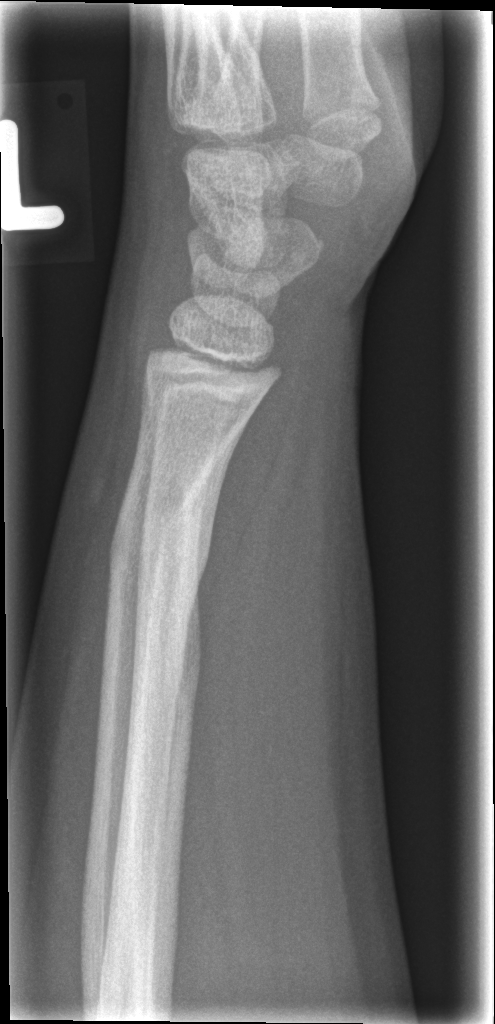 Lateral · left wrist X-ray · subsequent exam.
- Coordinates are [x1, y1, x2, y2] in image pixels.
- One Fx at [x1=101, y1=433, x2=237, y2=639].
- AO code 23-M/3.1.